Right wrist plain radiograph of the wrist | lateral | presentation radiograph:

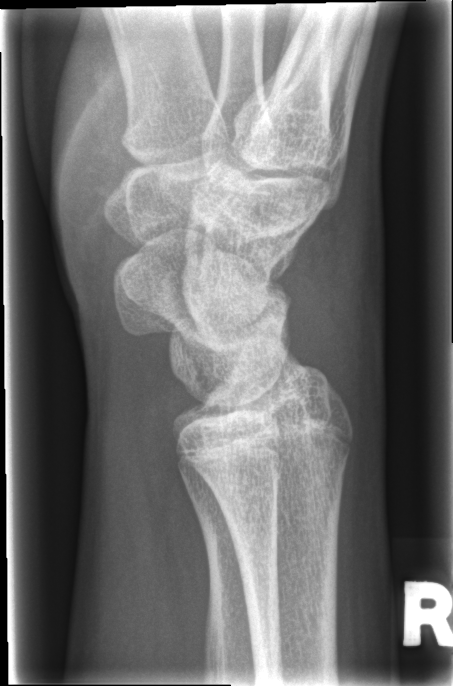

bone fracture = none labeled